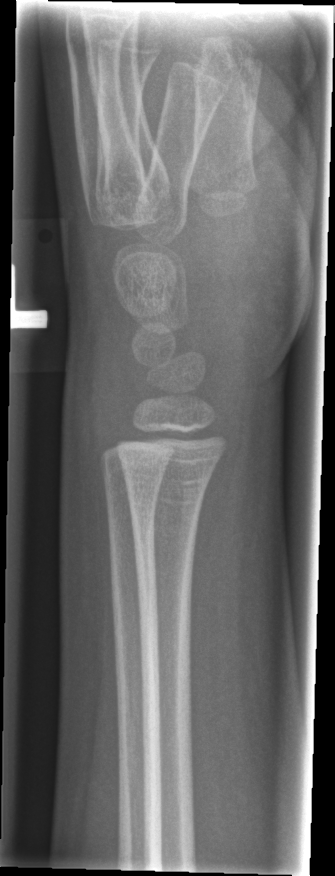
Lateral; left plain radiograph of the wrist; 6.5-year-old boy; presentation radiograph —
No fracture annotation.